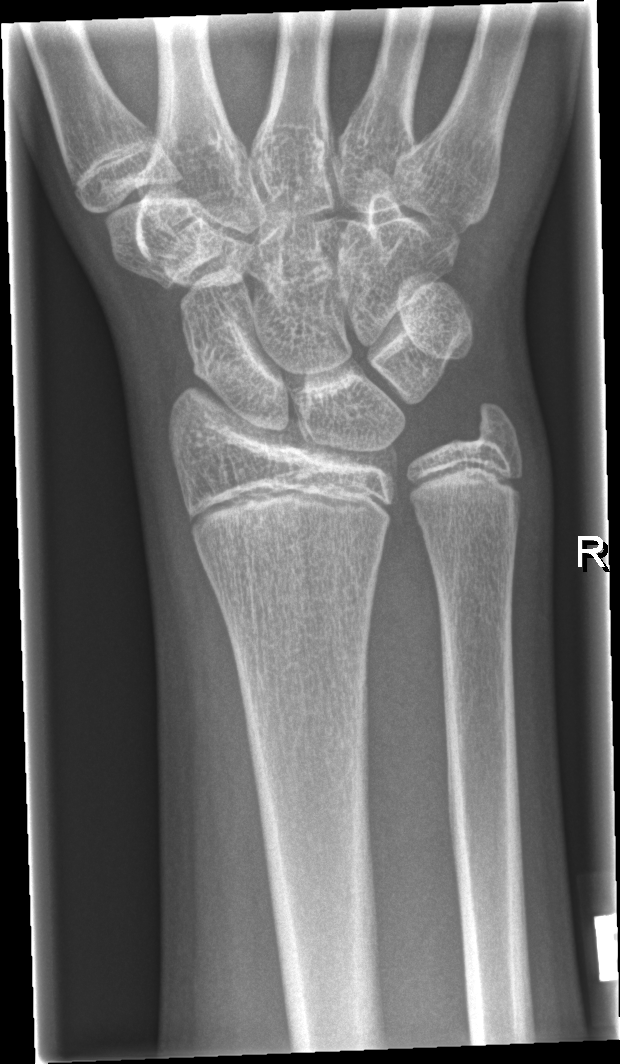
Right wrist plain film · frontal · age 13.1 y, girl:
AO classification = 23r-M/2.1
fracture = present but not clearly seen in this view